Right wrist XR · lat view · age 7.9 y, female · 466 x 882 px —
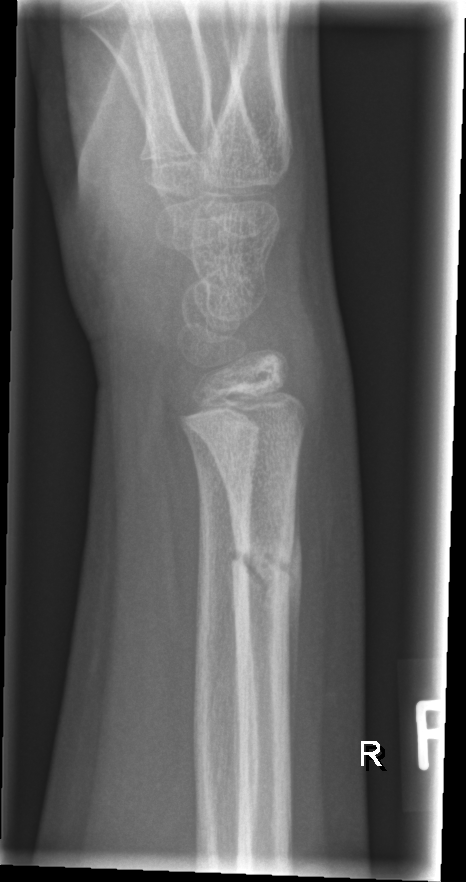

# boxes as x1,y1,x2,y2 (top-left / bottom-right, pixel units)
ao: 23r-M/3.1; 23u-M/2.1
osteopenia: present
periostealreaction: 1 @ 290,521,302,720
fracture: 1 @ 226,528,302,602